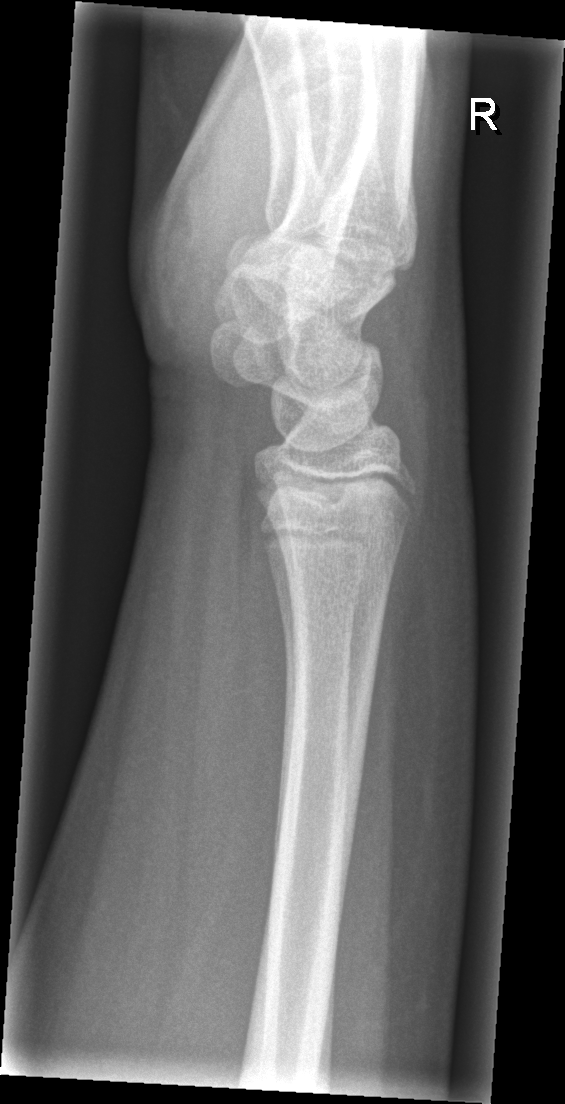 Right wrist X-ray | lateral projection | image 81.4 mm wide
Findings: Fx: none.